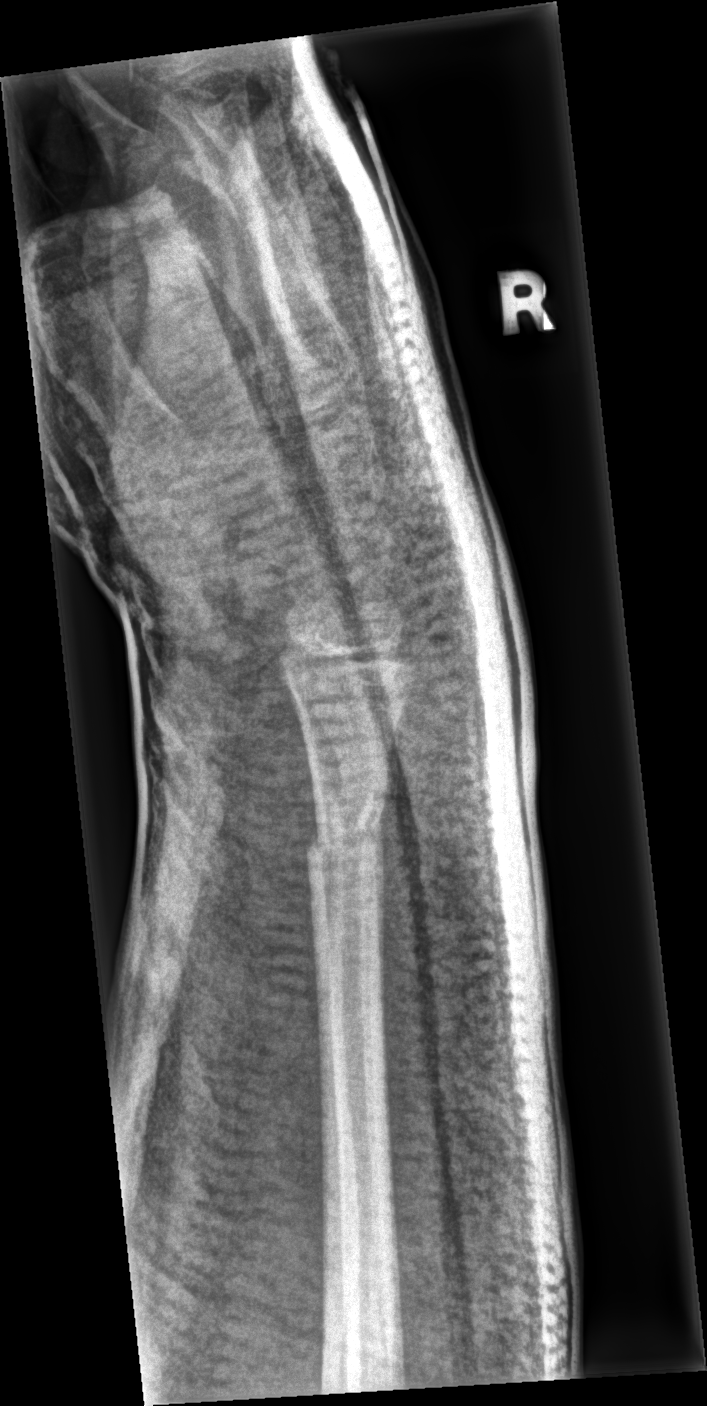
Lateral view · right wrist X-ray · subsequent exam · in cast:
FINDINGS — AO/OTA classification: 23-M/3.1. Fx — [x1=302, y1=783, x2=388, y2=876].